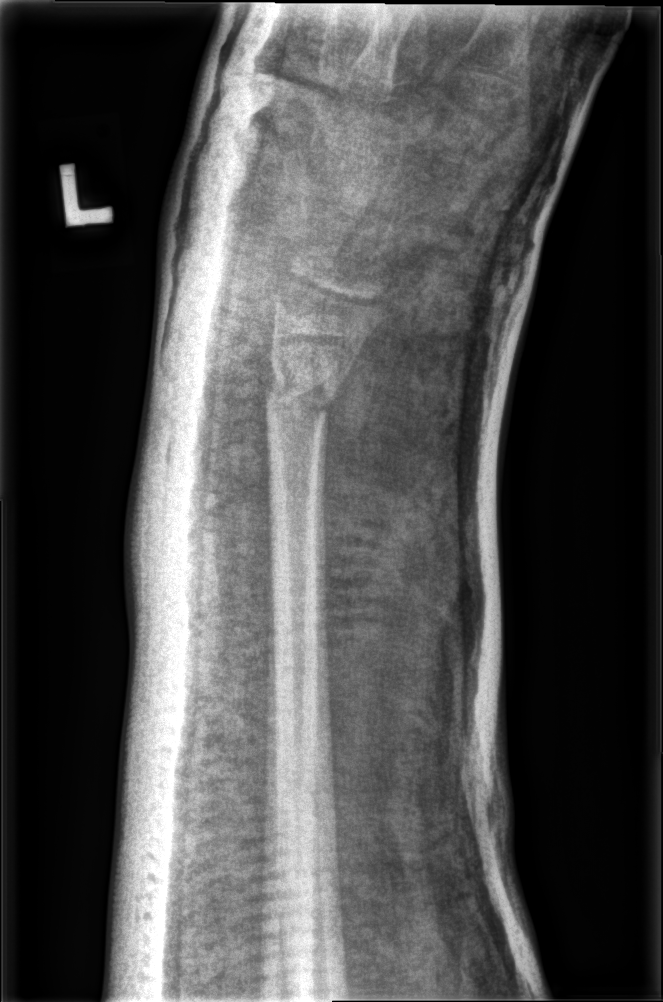

Lateral projection · left wrist radiograph · subsequent exam
FINDINGS — AO/OTA classification: 23r-M/3.1; 23u-M/2.1. Fracture identified at bbox(261, 366, 344, 431).